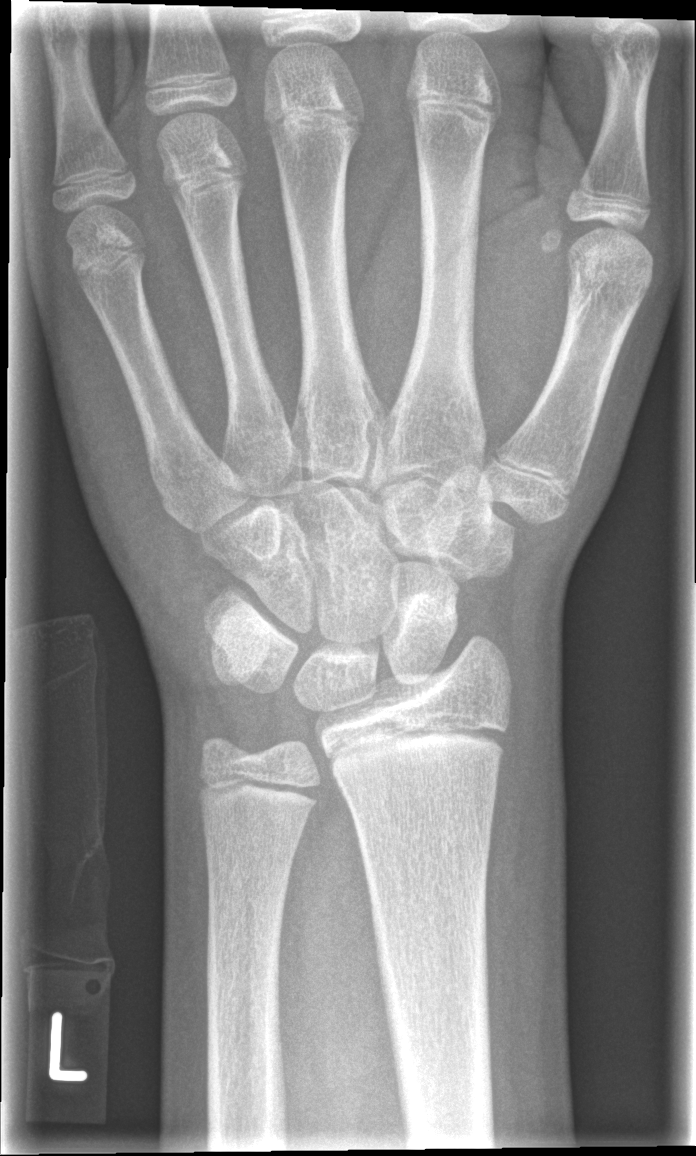

Frontal projection · L wrist plain film · 10.9y F · 696 x 1156 px:
Q: Locate any fractures.
A: Fracture: none labeled